R wrist radiograph · PA projection: 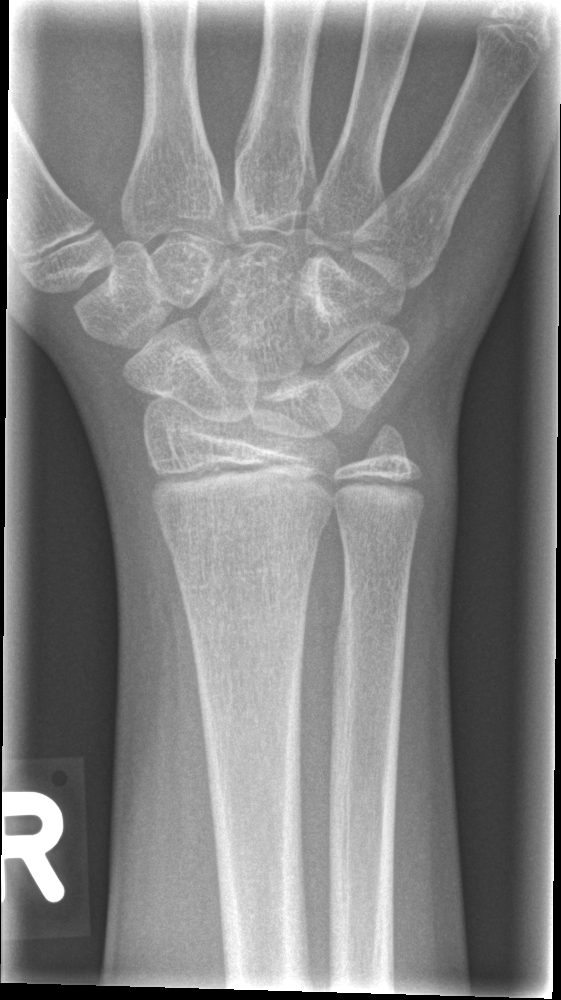
- AO/OTA classification: 23r-M/2.1.
- Fracture present but not clearly seen in this view.